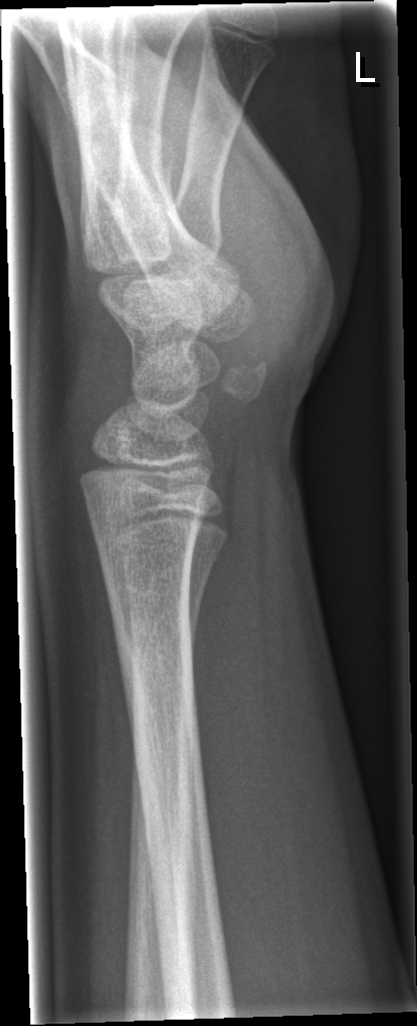 L pediatric wrist radiograph, lat projection, 9.5-year-old girl, index exam, detector: Siemens, 417x1026.
• No fracture labeled.